Lateral view; right wrist XR; 7.4-year-old girl; in cast.
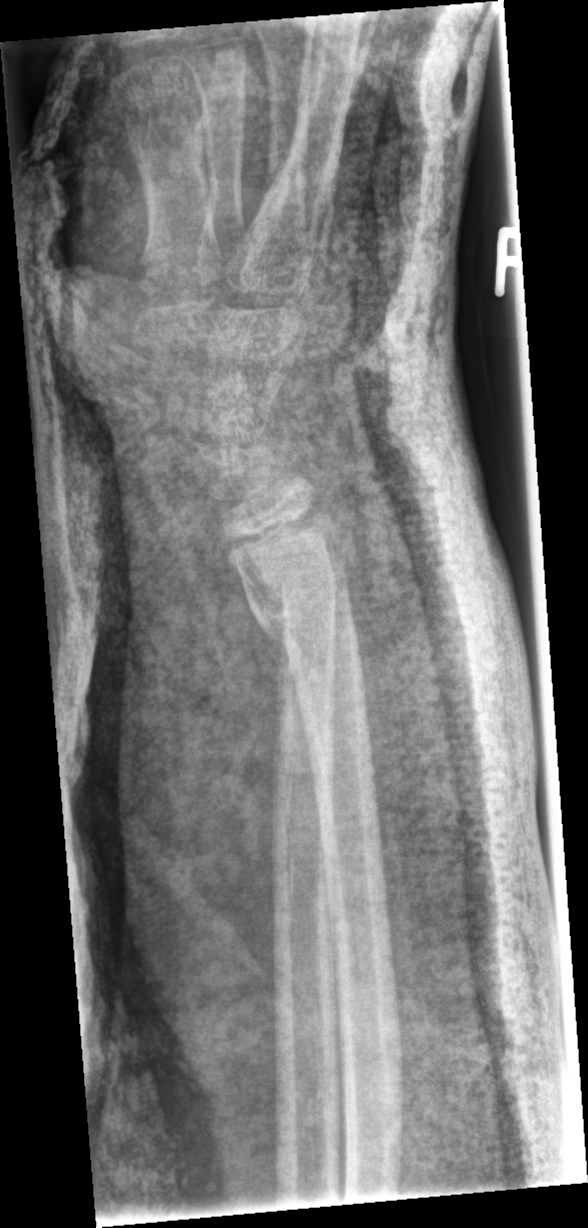 * Boxes as x1,y1,x2,y2 (top-left / bottom-right, pixel units).
* Fx — [x1=237, y1=555, x2=361, y2=654].